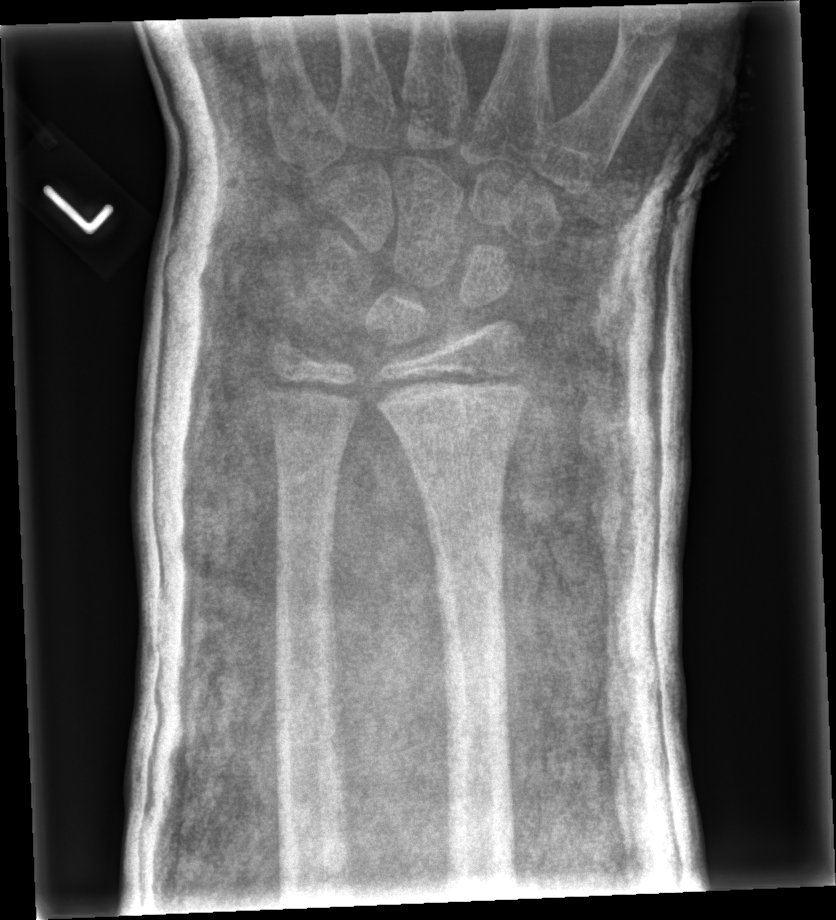

Left wrist radiograph · posteroanterior projection:
FINDINGS — Fracture present, though not clearly seen in this view.